Left plain radiograph of the wrist; PA view; image width 83.8 mm; 582x1100 —

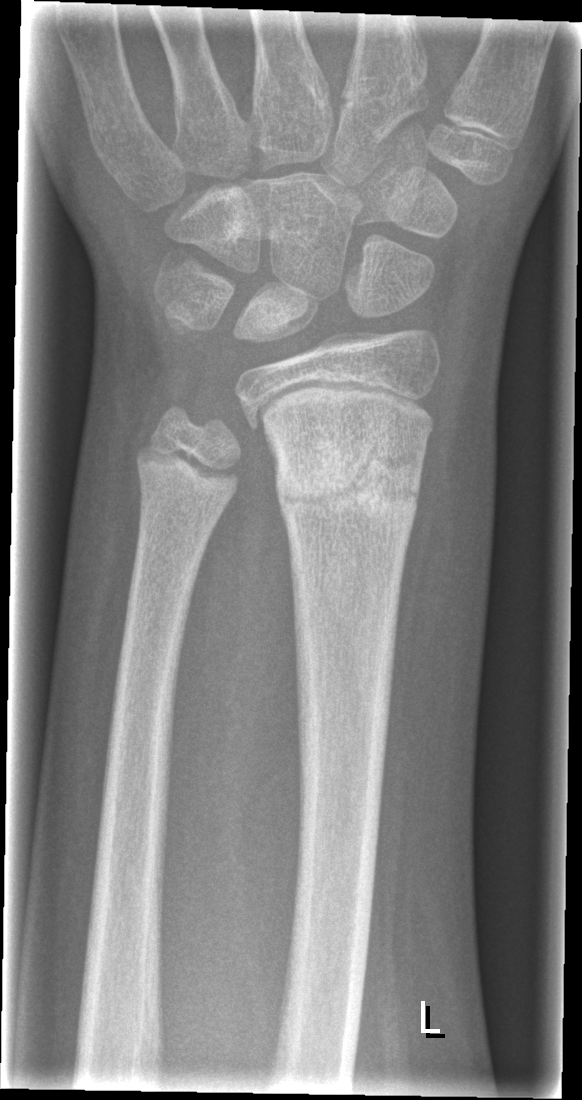 Bone fracture — bbox(273, 435, 427, 534). One osseous anomaly at bbox(128, 312, 297, 543). Fracture classified AO/OTA 23r-M/3.1.